Left wrist radiograph | lat | 16.3y M | index exam | 421 by 1236 pixels. 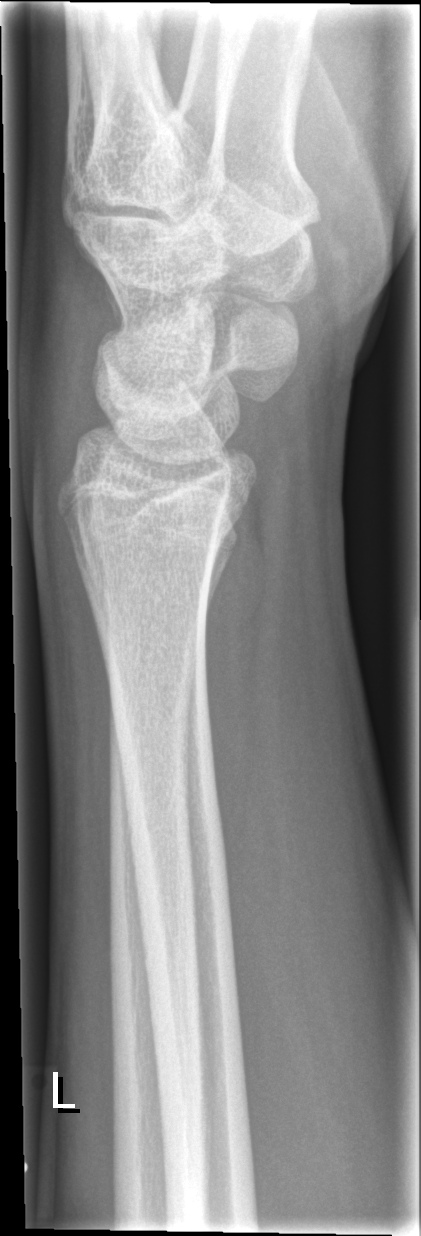

{"fracture": "none labeled"}